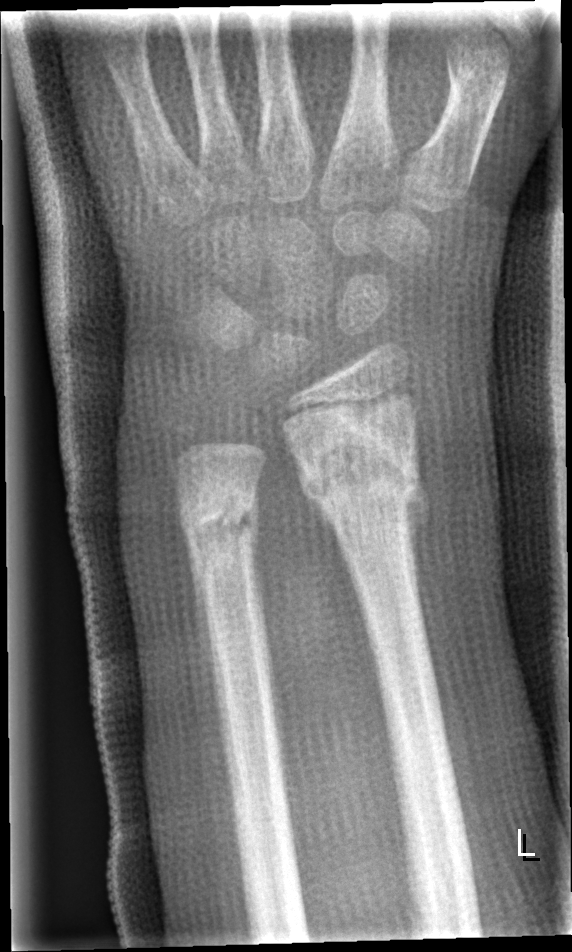 Lt wrist XR · PA view · pediatric patient (girl, age 6.5) · Siemens.
Bone fracture = [290, 411, 427, 528]; [174, 473, 263, 559]
AO code = 23-M/3.1